Left wrist plain radiograph of the wrist | lat projection | boy, 14.1 yo | index exam | 382x805.

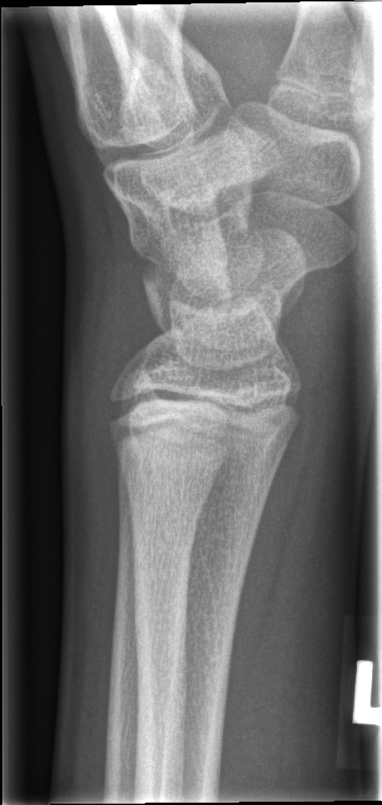

No fracture annotation.